Lt wrist radiograph · frontal · follow-up study · imaged through cast: 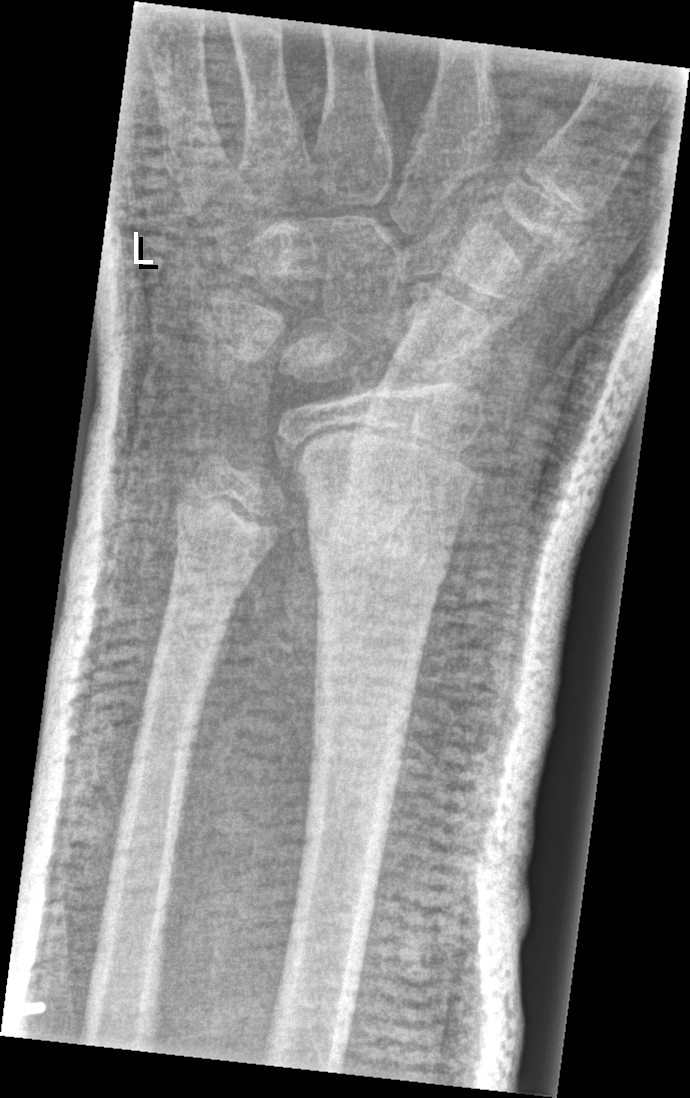 fracture: 1 @ (left=306, top=487, right=456, bottom=575)
boneanomaly: (left=170, top=351, right=324, bottom=576)
ao: 23r-M/3.1